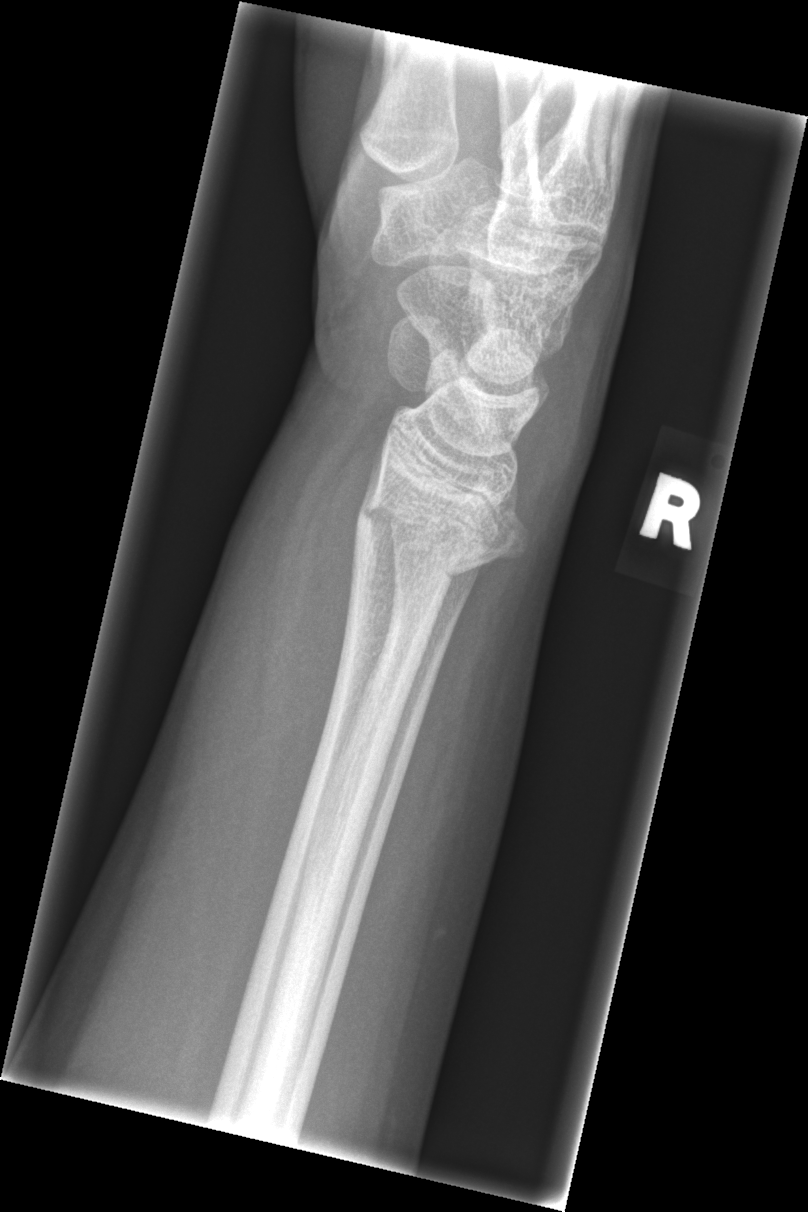

Lateral, R pediatric wrist radiograph, presentation radiograph, image size 808x1212.
pronator quadratus fat-pad sign = 1 @ <266,410>-<392,908>
Fx = <343,475>-<531,588>
AO classification = 23r-M/3.1; 23u-E/7